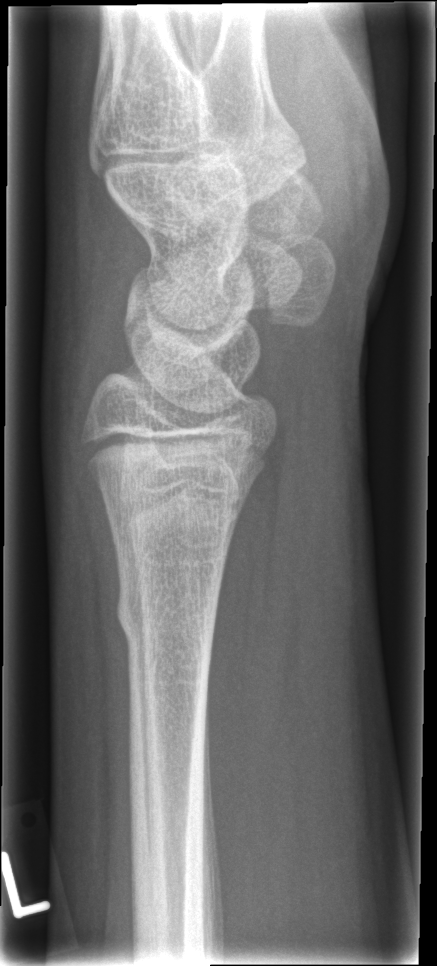

L wrist radiograph · lat · age 14.3 y, male · detector: Siemens · image size 437x966 —
AO/OTA classification: 23r-M/2.1. One Fx at bbox(110, 581, 220, 653).